Lat view | Rt pediatric wrist radiograph | cast present | 558 x 1168 px

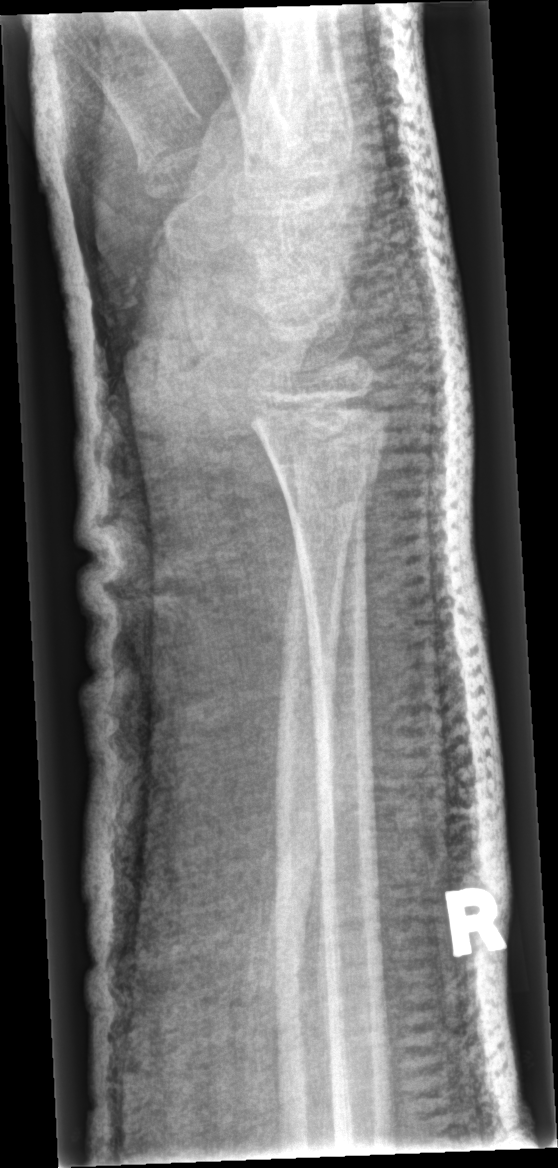 Bounding boxes in image-pixel xyxy. Bone fracture: <245,388>-<396,510>.